Lat projection, right wrist radiograph — 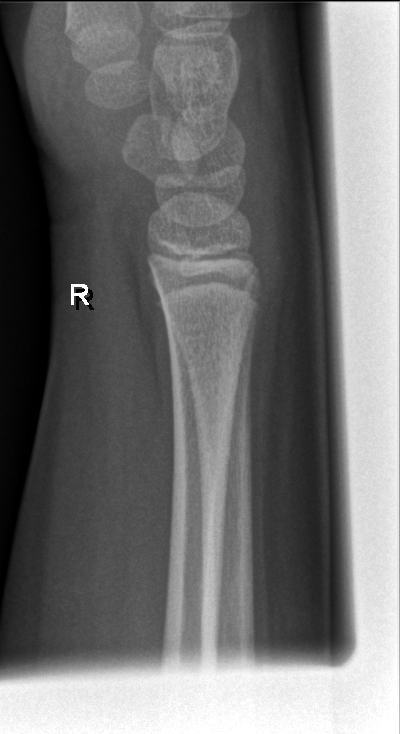

fracture: none labeled